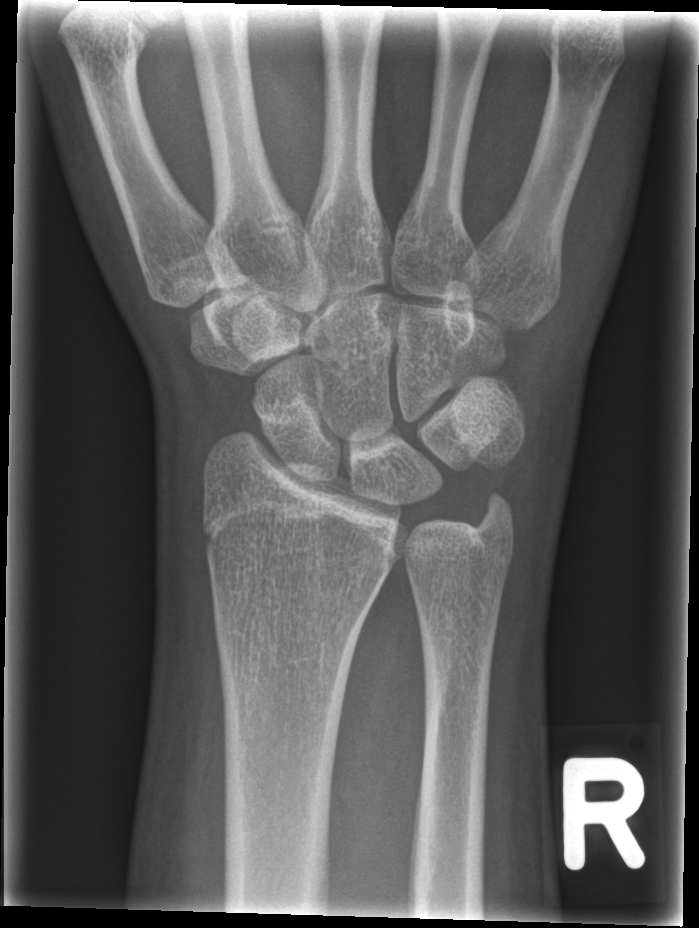

R wrist XR, AP, pediatric patient (female, age 15.6).
Bone fracture: none labeled